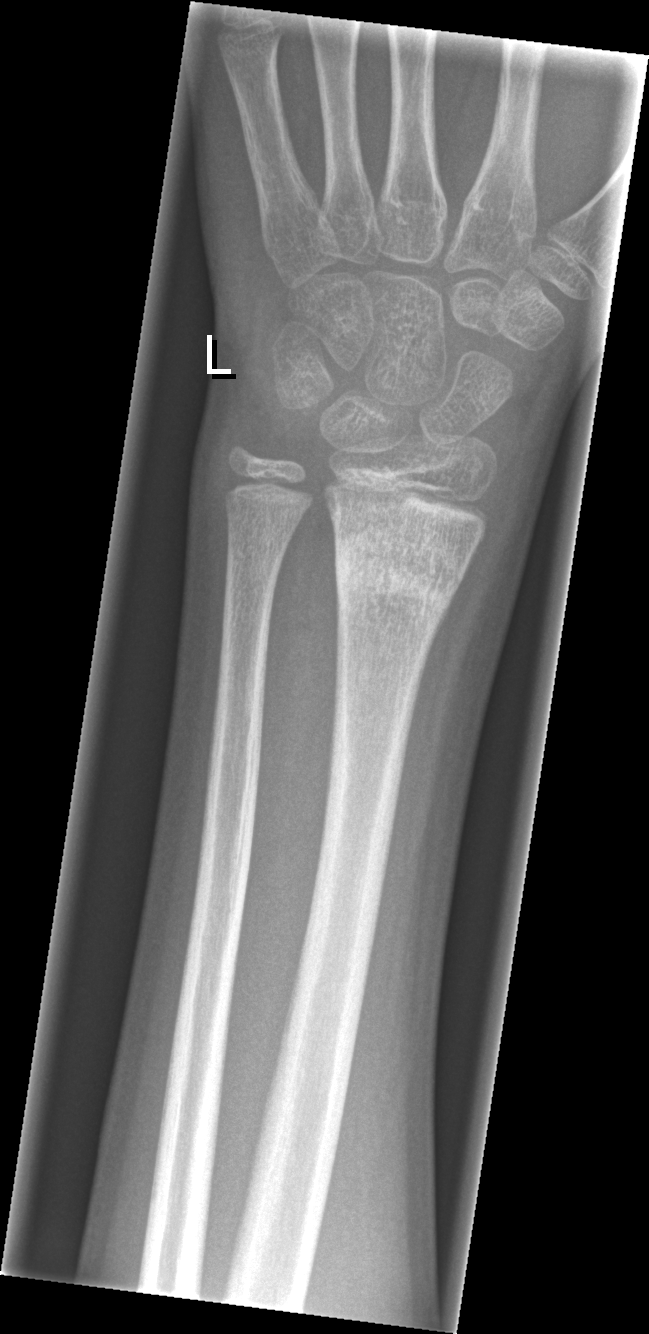
PA view; left wrist radiograph:
- Fx identified at <330,511>-<472,623>.
- Decreased bone density (osteopenia).